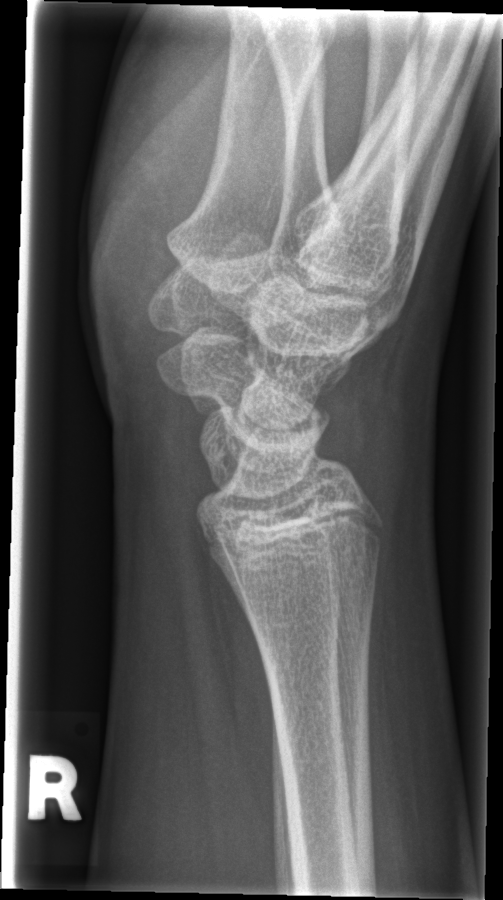

R wrist XR, lateral view, 14.8-year-old female
Fx: none labeled